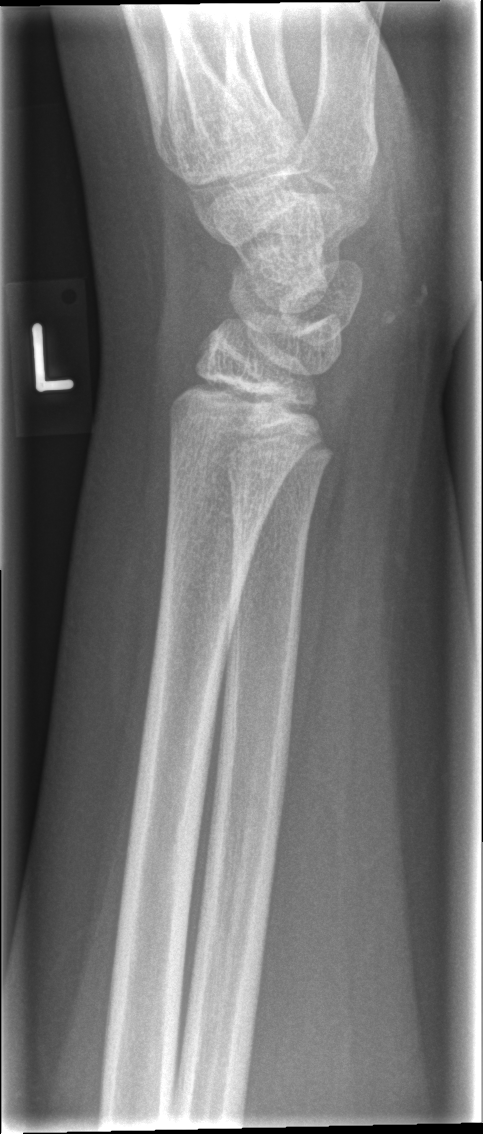
Lateral projection; left wrist radiograph; pediatric patient (boy, age 13.1).
Fracture: none labeled.